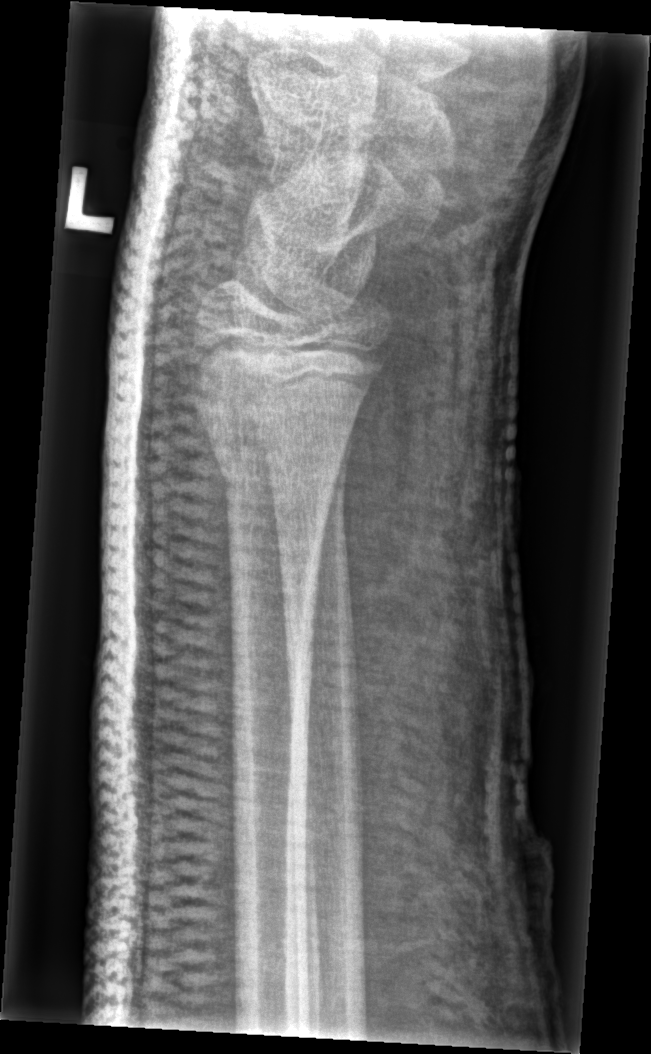 L wrist radiograph, lateral projection, 14.4y M, 93.7 mm image width:
(boxes as x1,y1,x2,y2 (top-left / bottom-right, pixel units))
Q: Is there a fracture?
A: Bone fracture — 205,421,354,510